R wrist X-ray | PA/AP projection | 10y F:
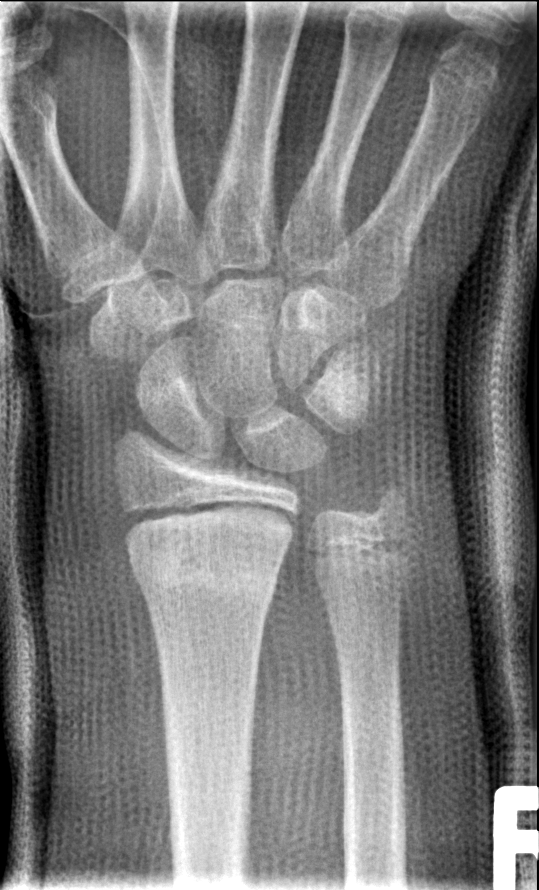
Q: AO code?
A: Fracture classified AO/OTA 23r-M/2.1
Q: Any fracture seen?
A: Fracture: [x1=131, y1=532, x2=284, y2=611]